Lat projection | right wrist radiograph | pediatric patient (boy, age 9.3):

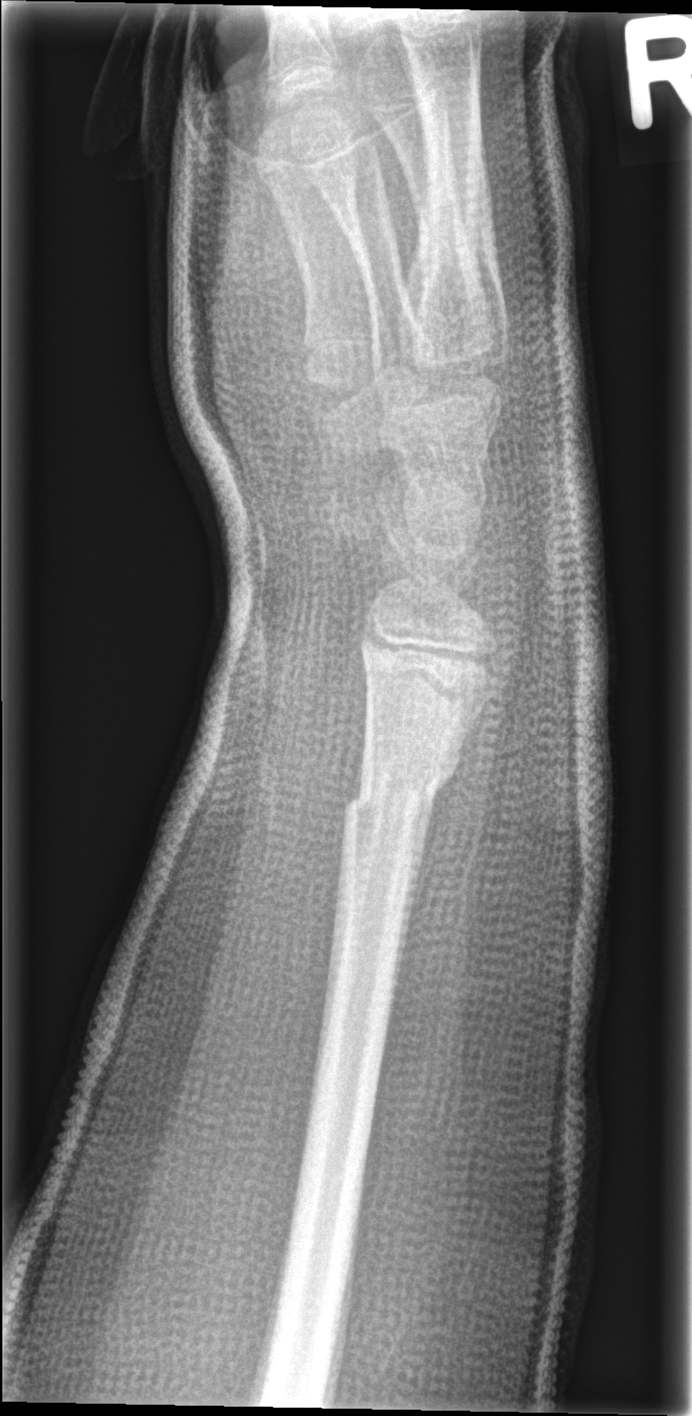 Bounding boxes in image-pixel xyxy.
Fracture — (left=340, top=752, right=462, bottom=836).